Lat; left wrist plain film; cast in situ —

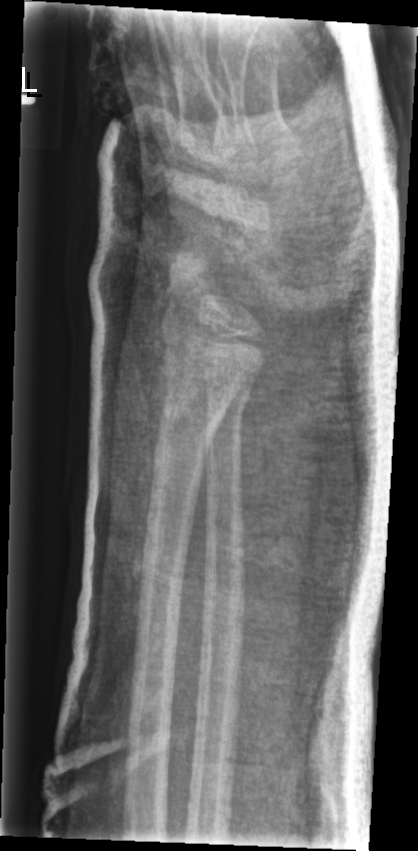
{"_coords": "coordinates are [x1, y1, x2, y2] in image pixels", "fracture": "2 @ [x1=155, y1=386, x2=229, y2=450]; [x1=201, y1=381, x2=256, y2=437]", "ao": "23r-M/3.1; 23u-M/2.1"}